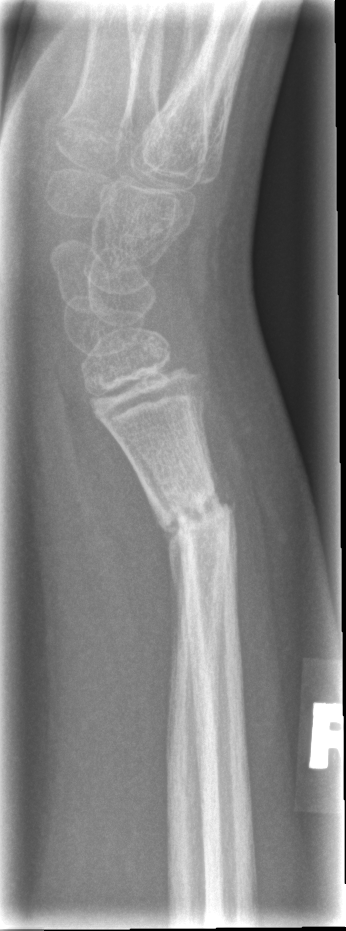
Rt wrist radiograph | lateral projection | age 7.8 y, female
Bone fracture identified at <151,486>-<242,543>. Two periosteal new bone at <152,510>-<197,706>; <204,425>-<239,516>.